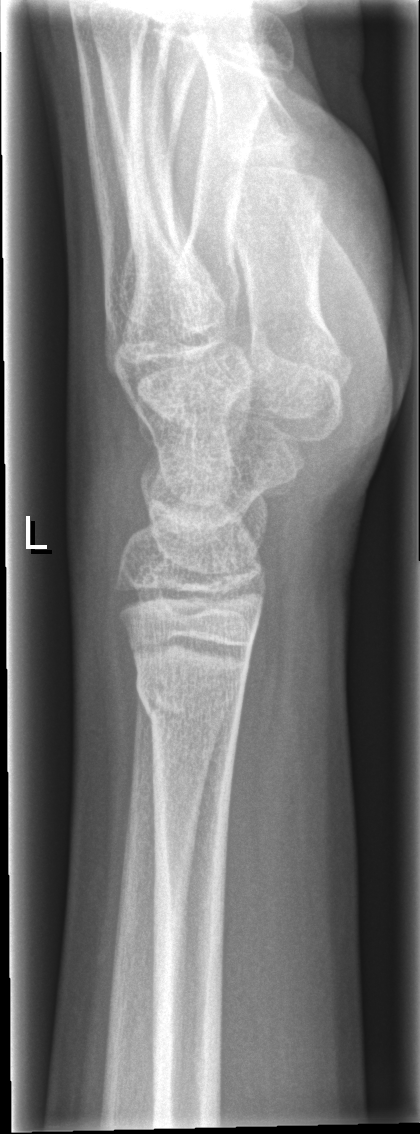

L wrist XR · lateral projection · age 14.2 y, boy · 420x1134 —
One bone fracture at <131,672>-<251,741>.
Fracture classified AO/OTA 23r-M/2.1.